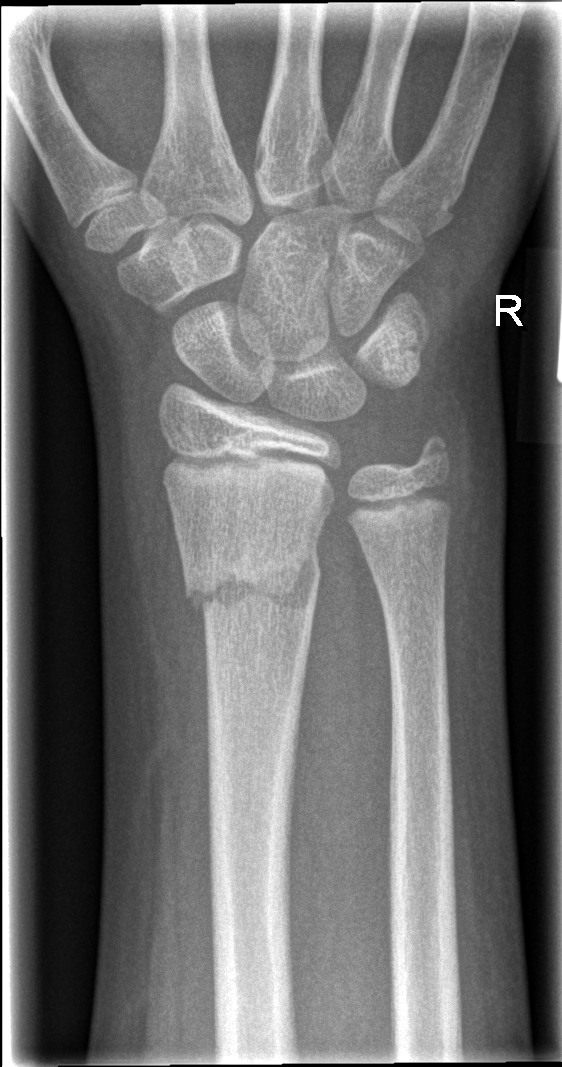 AP projection, R pediatric wrist radiograph
Q: Locate any fractures.
A: Fx: 179 528 324 629
  401 428 460 489